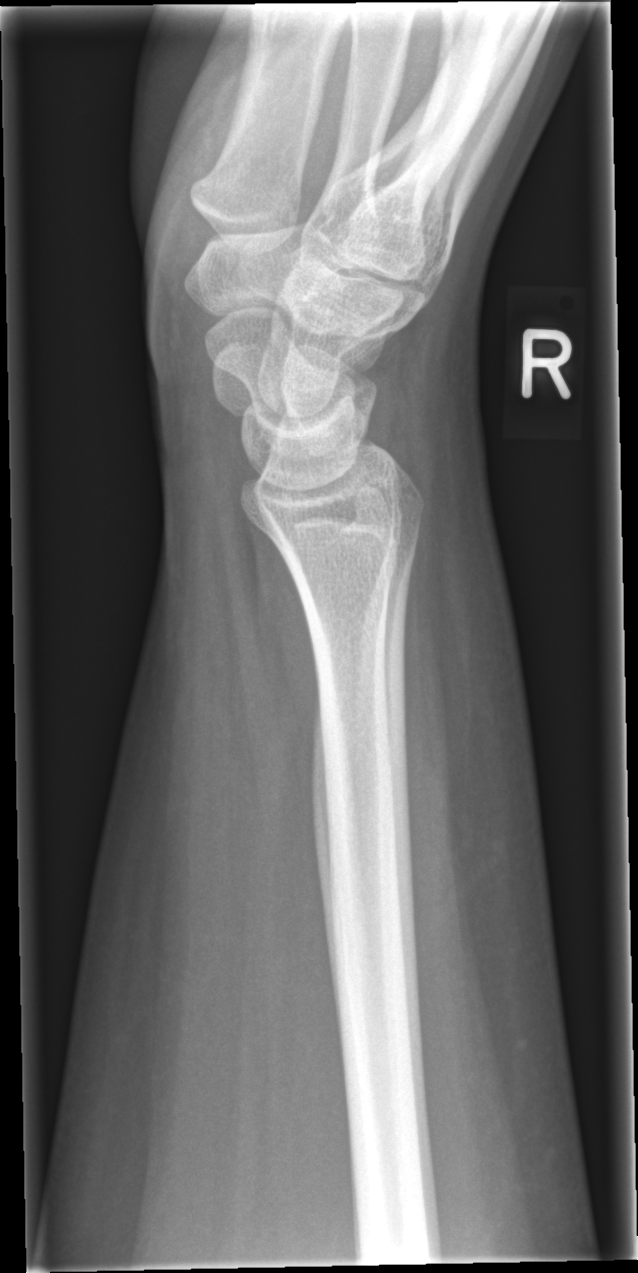

Right wrist radiograph | lateral
Fracture: none labeled